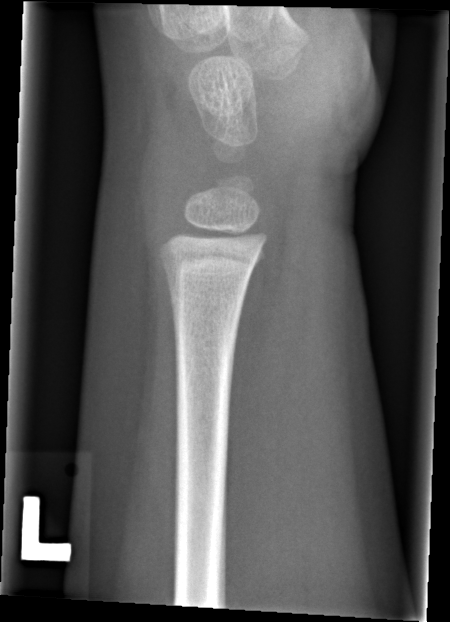 Lat projection · Lt wrist X-ray · 4.8y M —
Fx = none labeled